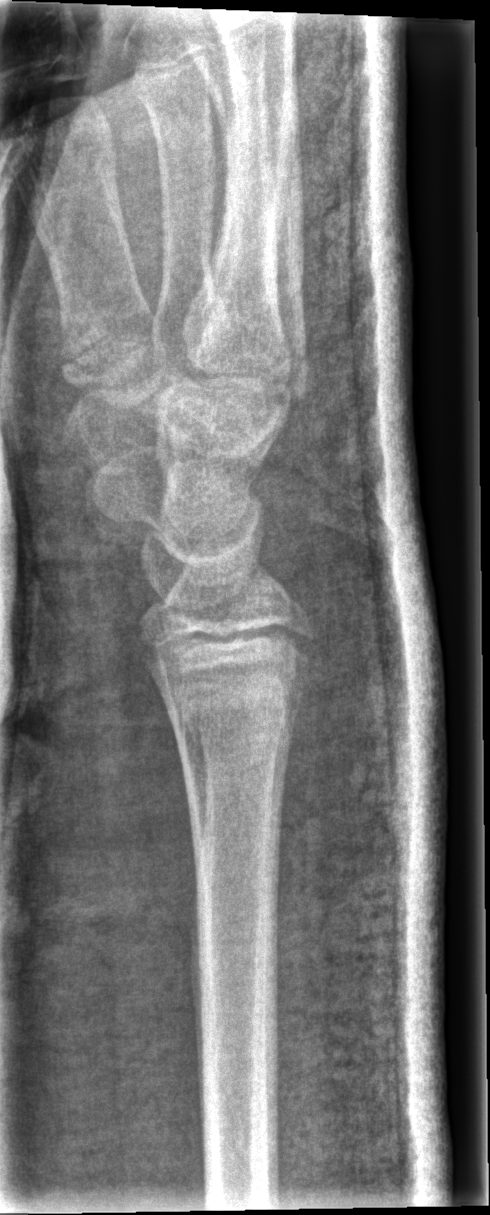 R plain radiograph of the wrist, lat view, 12.6-year-old male, follow-up
Fx = 1 @ bbox(178, 688, 288, 767)
AO code = 23u-M/2.1